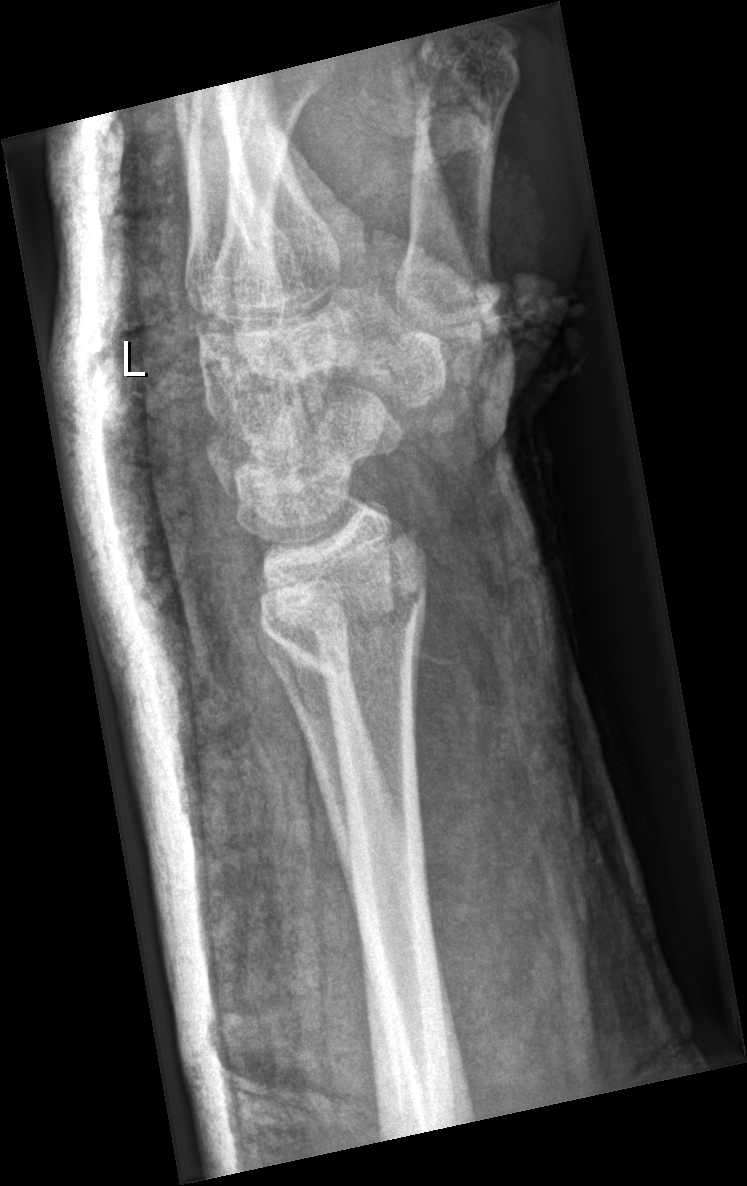
Lateral, L wrist X-ray
Fx = bbox(254, 559, 436, 666)